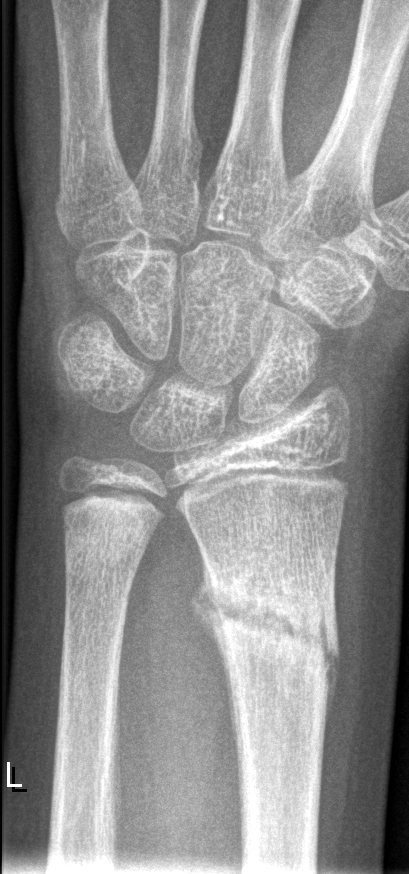 Left wrist radiograph · frontal · 10.4y F:
Bounding boxes in image-pixel xyxy.
AO code 23r-M/3.1; 23u-M/2.1.
Two fractures at [195, 563, 342, 698], [60, 515, 151, 573].
Periosteal thickening identified at [188, 541, 242, 804]; [320, 601, 341, 766].